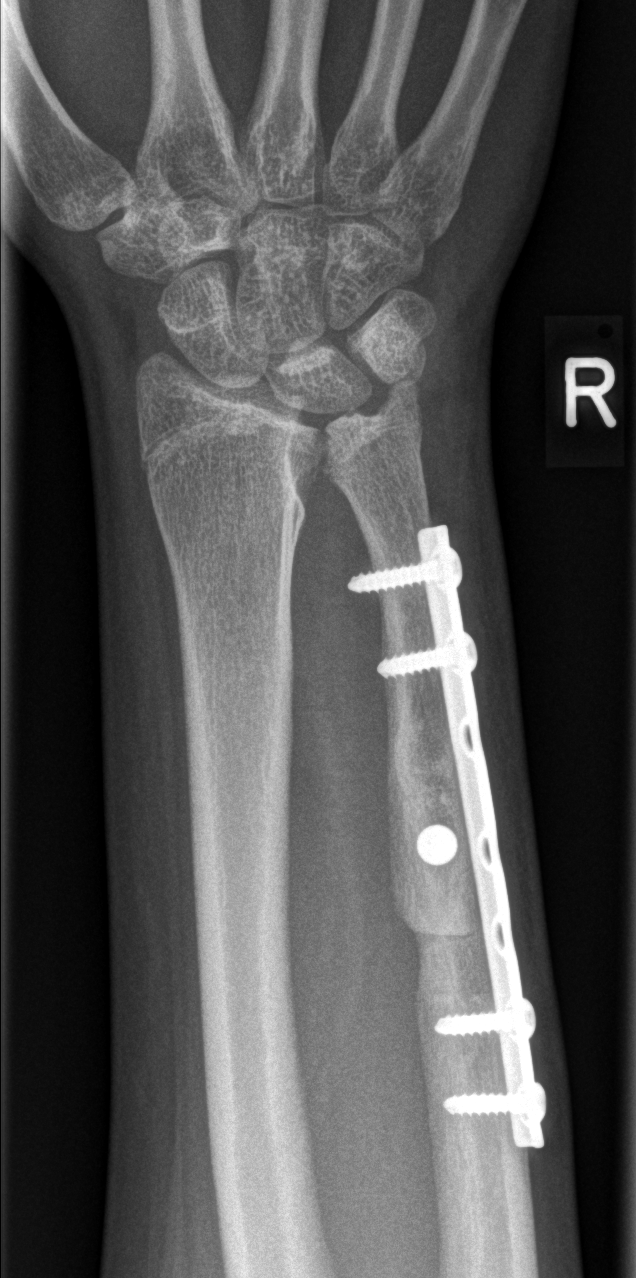 PA view · right wrist X-ray · follow-up:
Metallic hardware: [x1=345, y1=523, x2=550, y2=1156]; [x1=416, y1=823, x2=460, y2=866].
Bone anomaly identified at [x1=279, y1=326, x2=440, y2=524] [x1=391, y1=866, x2=504, y2=1036].
No Fx annotated.